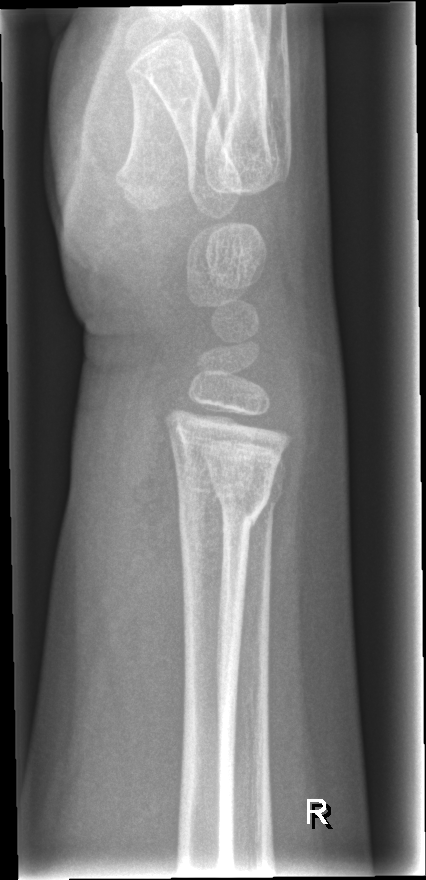 Lateral projection | R wrist radiograph | male, 5.8 yo.
Q: Is the pronator sign positive?
A: Positive pronator fat-pad sign — bbox(121, 409, 186, 760)
Q: Locate any fractures.
A: Fractures — bbox(173, 451, 275, 528), bbox(205, 458, 287, 518)
Q: AO code?
A: Fracture classified AO/OTA 23-M/2.1